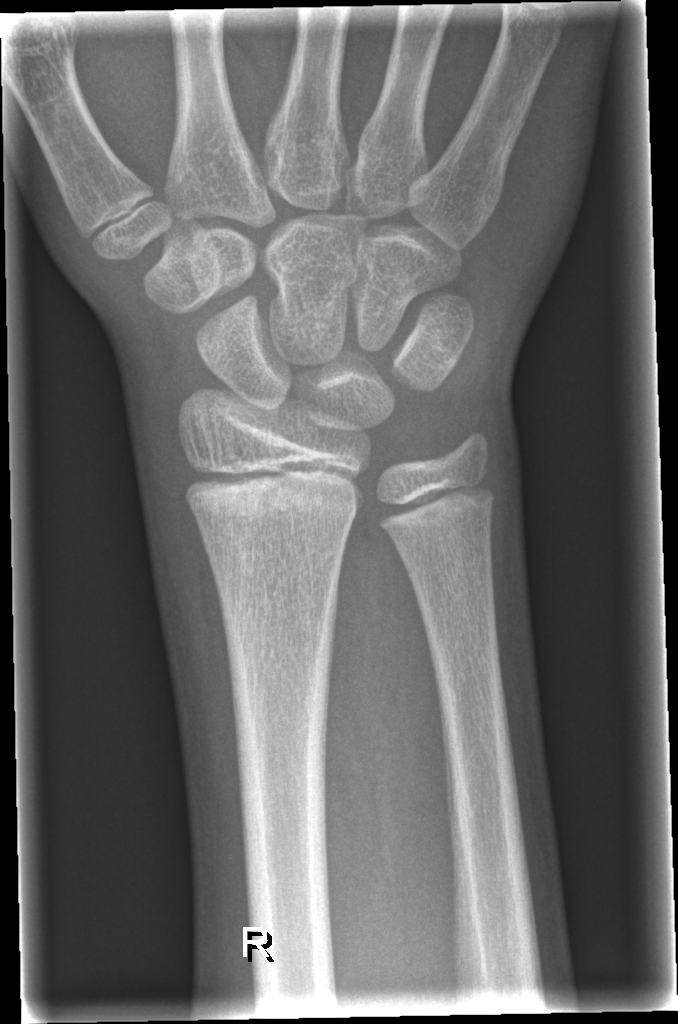

PA/AP; right wrist radiograph; age 14.2 y, male; diagnosis uncertain; image width 97.6 mm:
Fracture = present but not clearly seen in this view